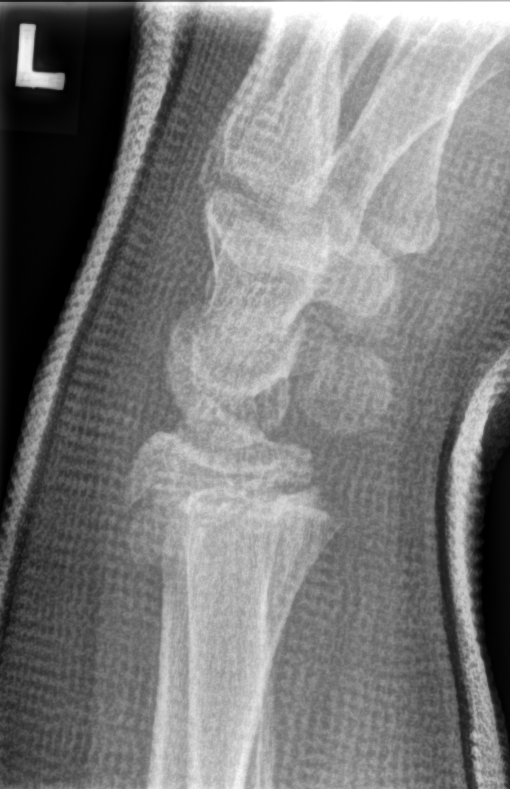
Lt plain radiograph of the wrist · lateral view · boy, 15.6 yo · cast present:
Bounding boxes in image-pixel xyxy. Fracture classified AO/OTA 23r-E/2.1; 23u-E/7. Fracture — 116 473 347 589.